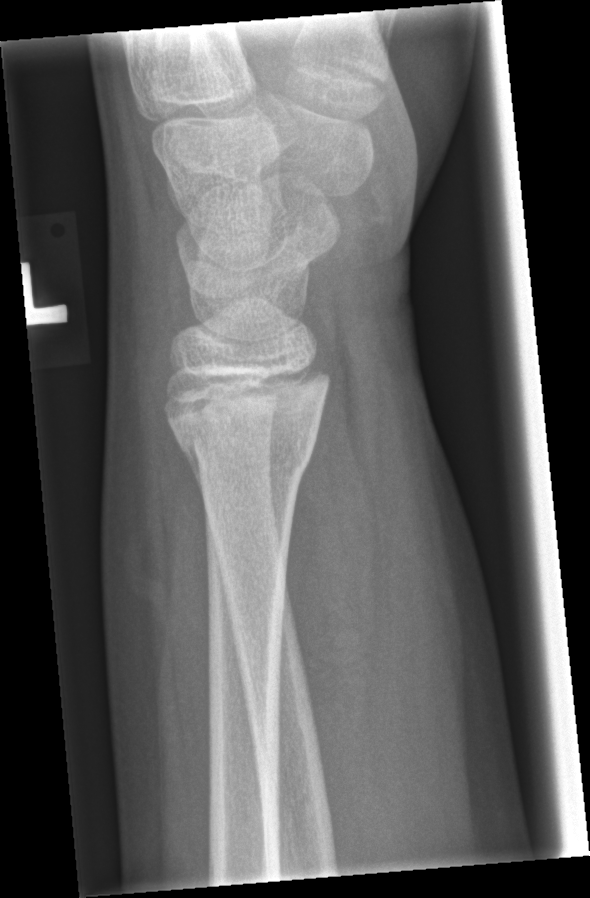 Left plain radiograph of the wrist; lat projection; 11.3-year-old boy; image width 85.0 mm —
Pixel coordinates, top-left origin, xyxy. Fracture: 170 408 323 490. AO/OTA classification: 23r-M/2.1. One pronator sign at 282 407 375 802.